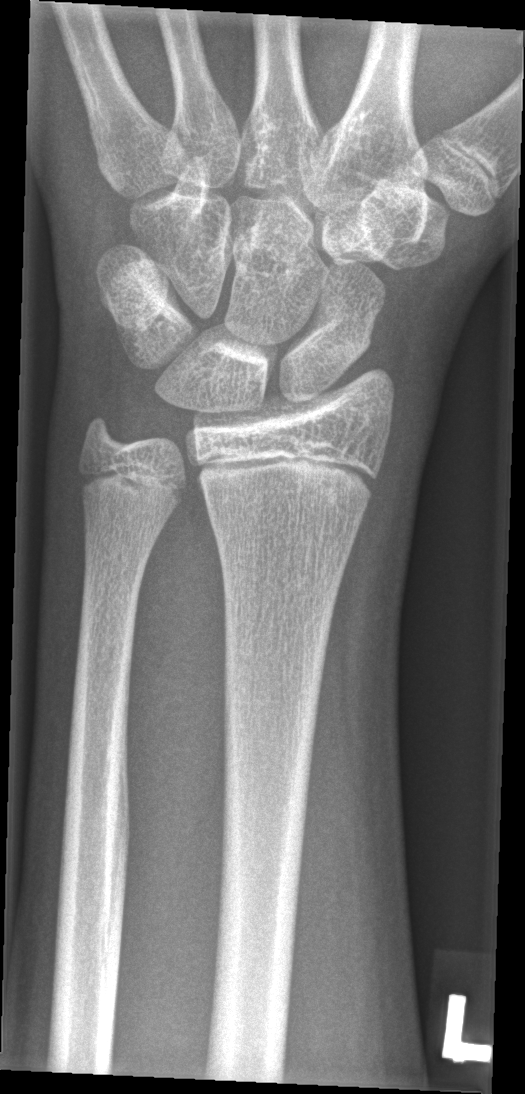 PA/AP; L pediatric wrist radiograph; girl, 13.3 yo; image 75.6 mm wide
Bone fracture: none labeled